Right wrist radiograph | frontal view | 11.6-year-old boy | initial study — 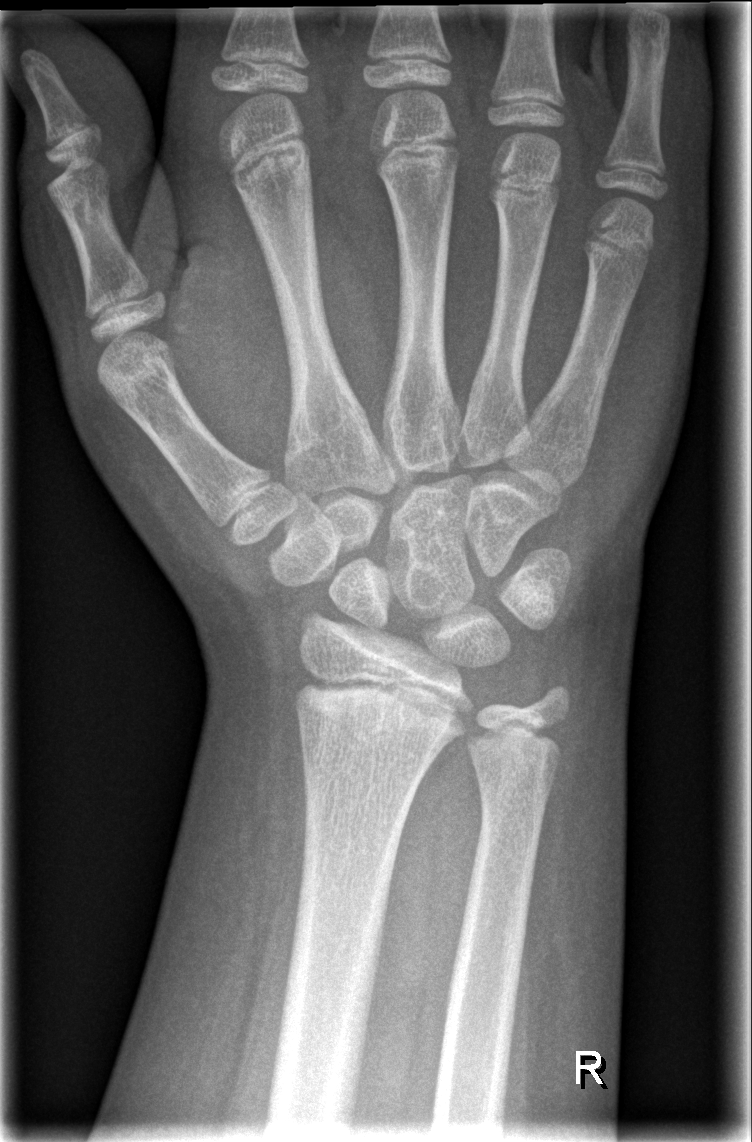

* No Fx annotated.